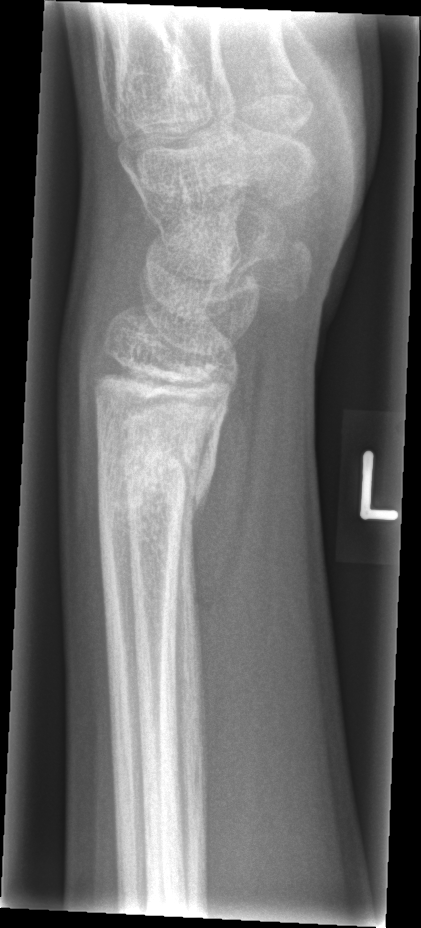
Left wrist radiograph | lateral projection | pediatric patient (boy, age 12.3) | 60.6 mm image width:
Fracture classified AO/OTA 23r-M/2.1.
Fx identified at (92, 434, 220, 535).
Decreased bone density (osteopenia).